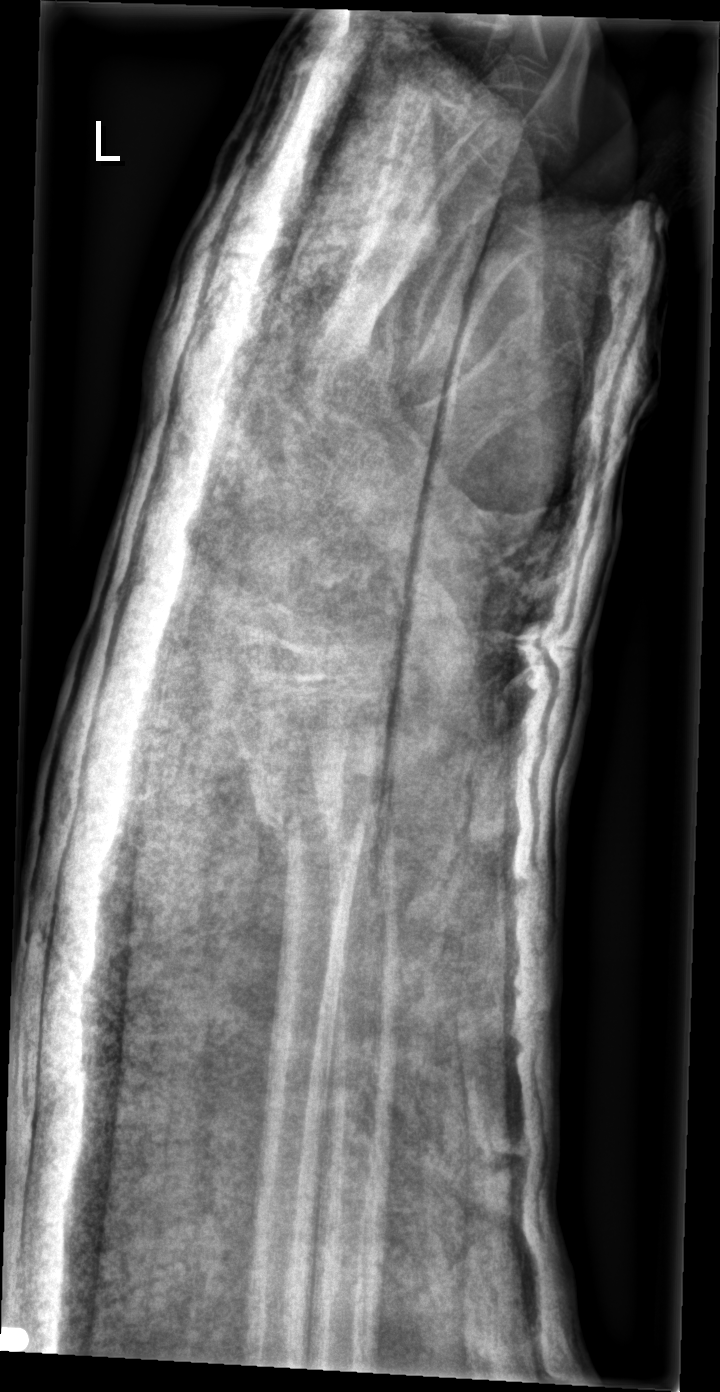 Lateral view | Lt wrist radiograph | 9.9y M | follow-up:
Q: Any fracture seen?
A: Fracture: (246, 791, 375, 867)